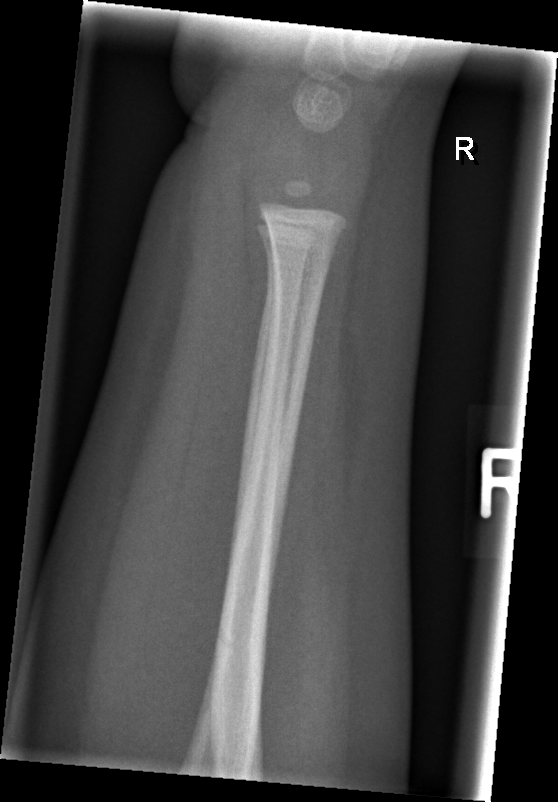 R wrist plain film · lat projection · pediatric patient (male, age 1.9) · equivocal findings · acquired on Siemens:
No fracture annotation.